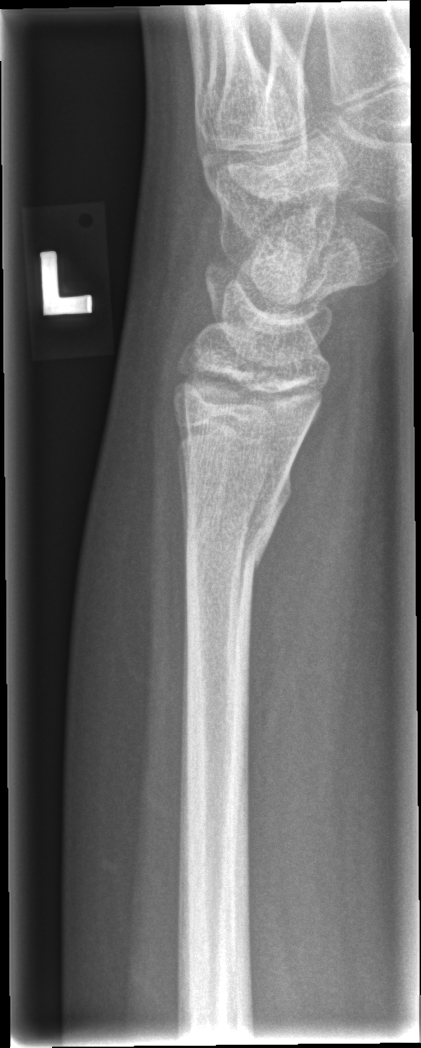
Lat projection · Lt wrist plain film · index exam.
• Pixel coordinates, top-left origin, xyxy.
• Fracture: bbox(177, 469, 296, 574).
• AO/OTA classification: 23r-M/2.1.